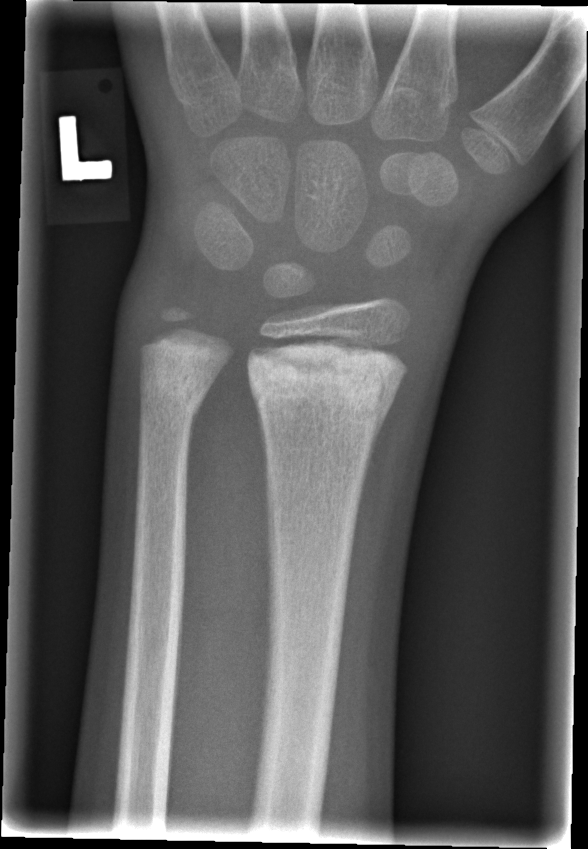
AP view | left wrist pediatric wrist radiograph | male, 6.8 yo | follow-up study
* Coordinates are [x1, y1, x2, y2] in image pixels.
* AO/OTA classification: 23-M/3.1.
* Fx identified at (244, 325, 408, 428); (138, 325, 230, 420).